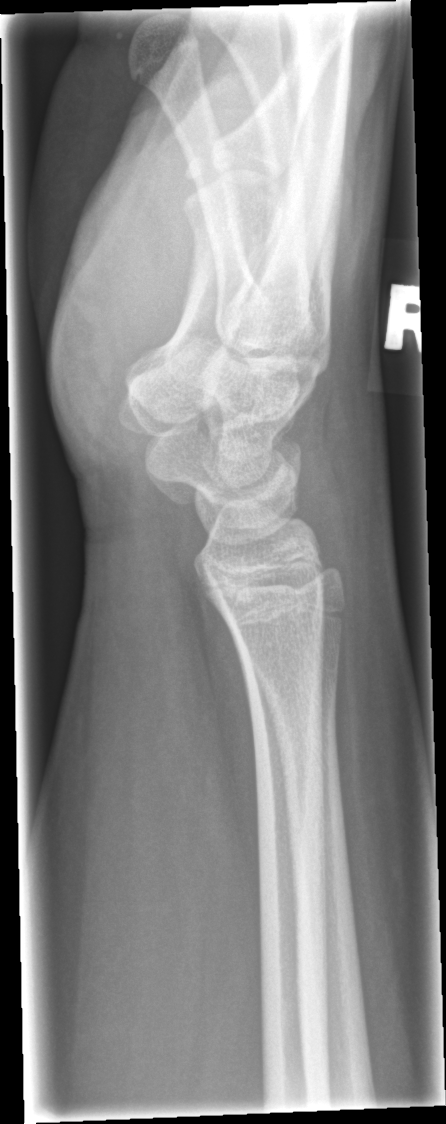
Lat view, right wrist radiograph —
No fracture annotation.